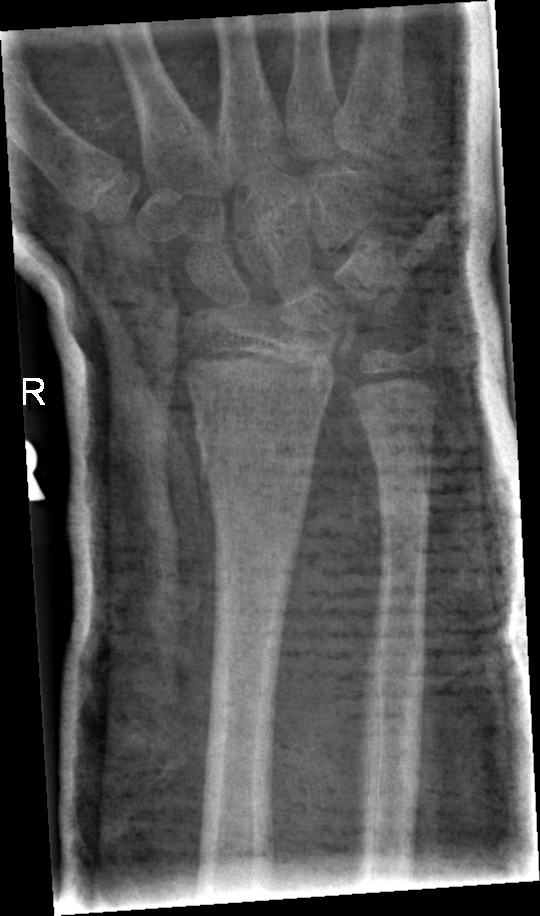 R wrist X-ray, AP view, 8.5y F, follow-up study, cast in situ, acquired on Siemens, 540 x 916 px:
FINDINGS — (bounding boxes in image-pixel xyxy) AO/OTA classification: 23-M/2.1. Fx — (191, 408, 319, 522).